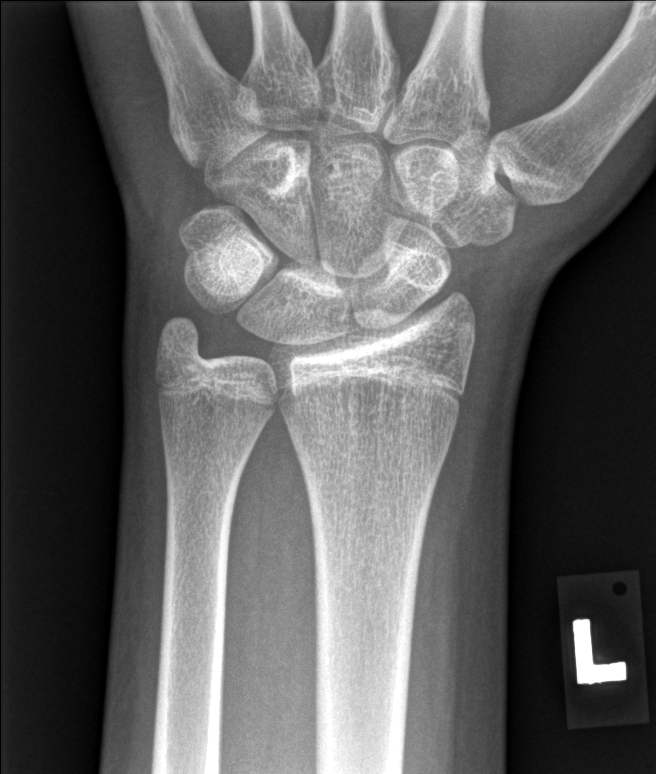
Left wrist plain film | posteroanterior projection | age 13.7 y, girl | detector: Siemens —
Fx: none labeled